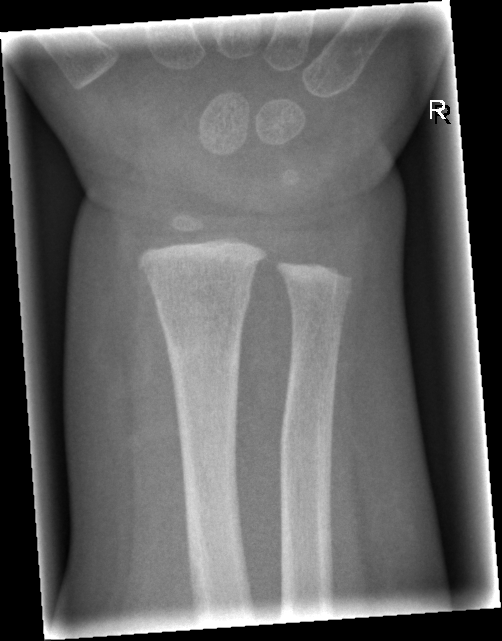
Right pediatric wrist radiograph; PA/AP view
• Pixel coordinates, top-left origin, xyxy.
• Fracture classified AO/OTA 23r-M/2.1.
• One fracture at <151,275>-<254,329>.